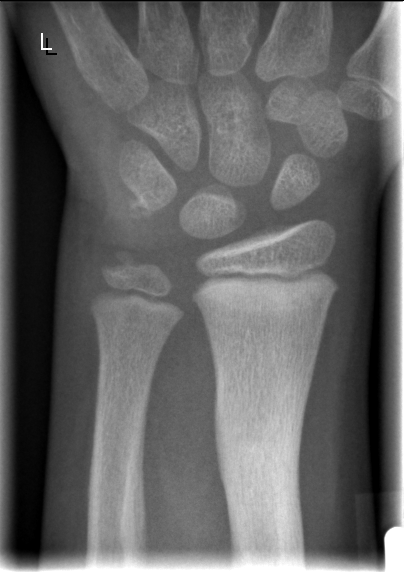 PA/AP · Lt wrist XR · pediatric patient (girl, age 5.6) · follow-up —
Two fractures at [x1=211, y1=402, x2=307, y2=506], [x1=98, y1=244, x2=144, y2=282]. Fracture classified AO/OTA 23r-M/3.1; 23u-E/7.